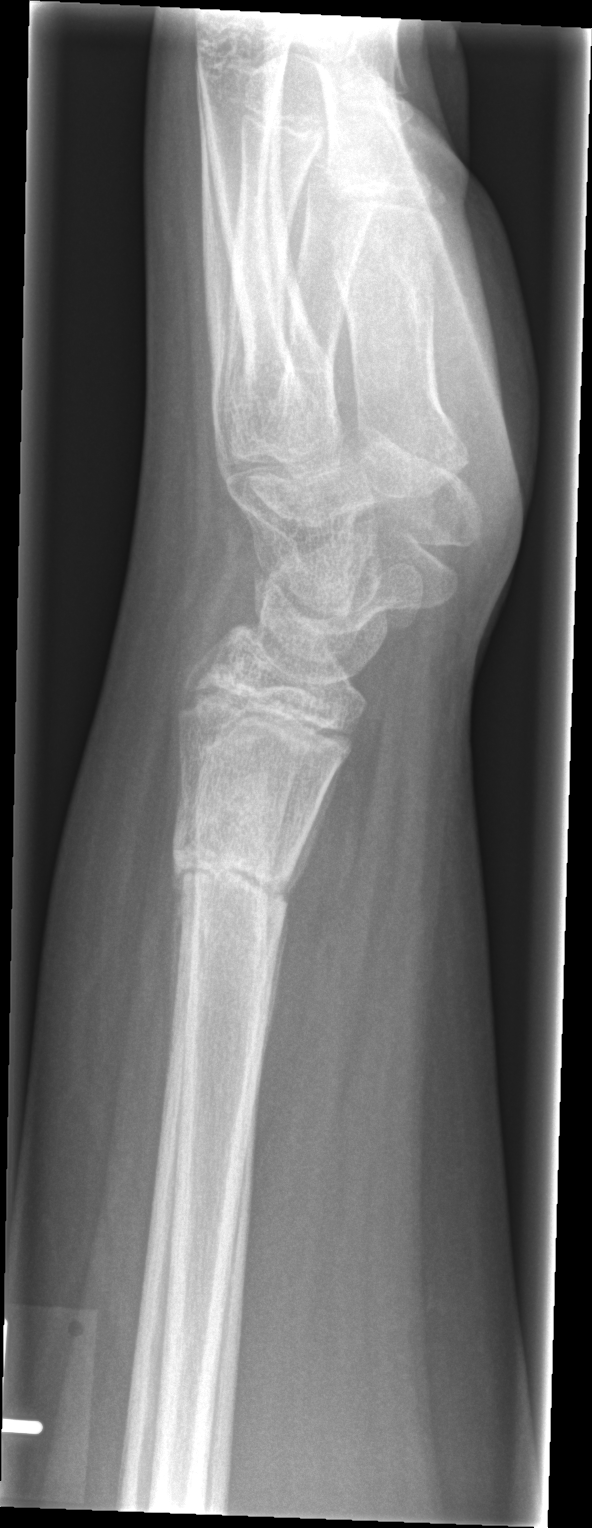 Left plain radiograph of the wrist · lat
Fracture = (167, 784, 301, 942)
Periosteal reaction = (270, 761, 343, 897) (254, 907, 290, 1106) (167, 857, 191, 1100)
AO code = 23-M/3.1; 23u-E/7